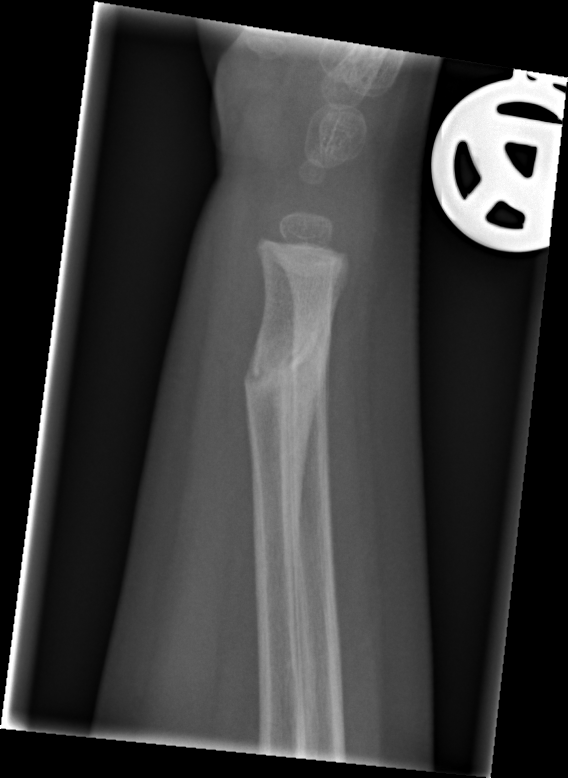 Rt pediatric wrist radiograph · lat projection:
(bounding boxes in image-pixel xyxy)
Bone fracture: [240, 333, 329, 411]
Periosteal reaction: [284, 298, 337, 548]
AO code: 23r-M/3.1; 23u-M/2.1
Osteopenia: present